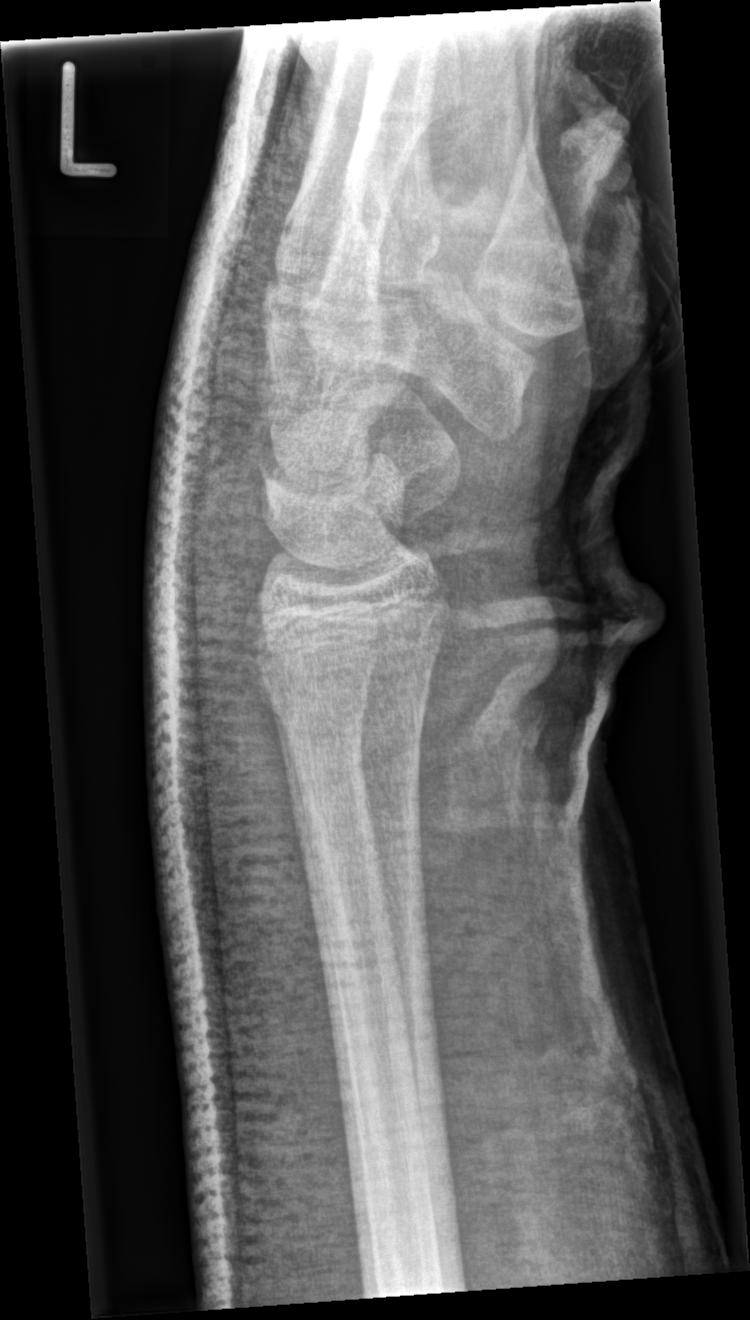
Left wrist X-ray · lat · cast in situ · acquired on Siemens —
{
  "fracture": "249 570 456 739",
  "ao": "23r-M/3.1; 23u-E/7"
}